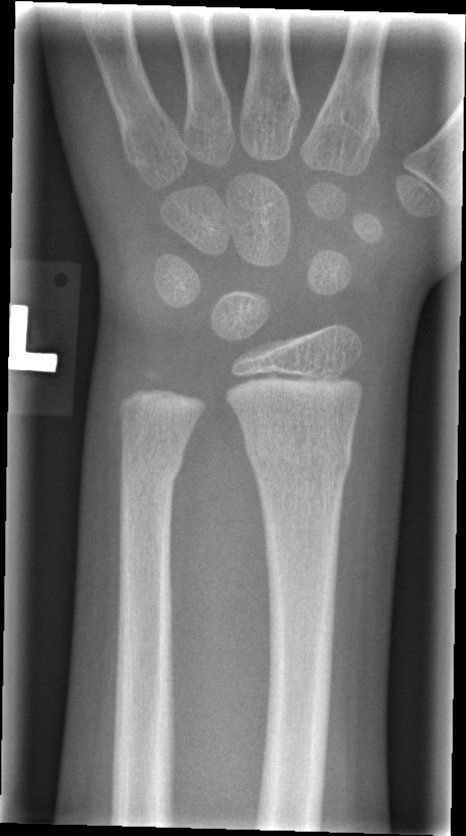
PA/AP projection · Lt wrist XR · age 6.1 y, girl · presentation radiograph · image width 67.1 mm:
fracture = bbox(240, 425, 354, 484); bbox(118, 444, 188, 485)